Lat view; L wrist X-ray; 13.2-year-old boy; 495 by 888 pixels
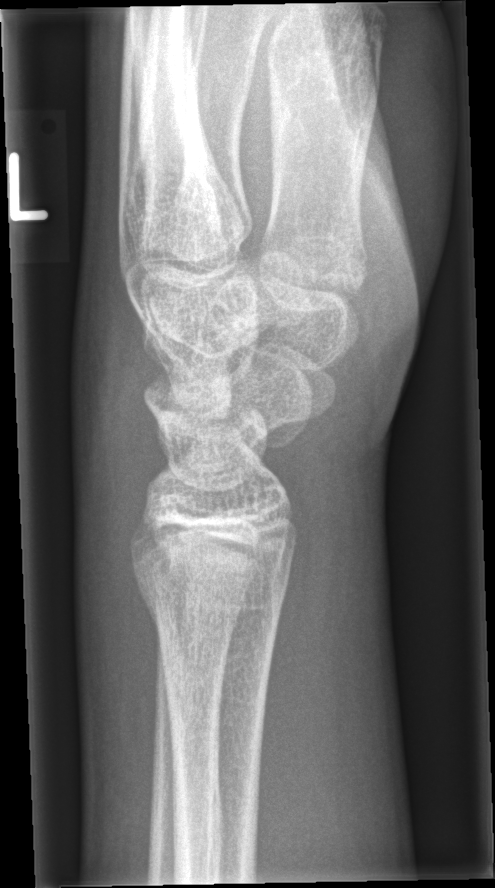
Fracture: 137 564 289 646.
One soft-tissue swelling at 66 303 160 703.
AO code 23r-M/2.1.